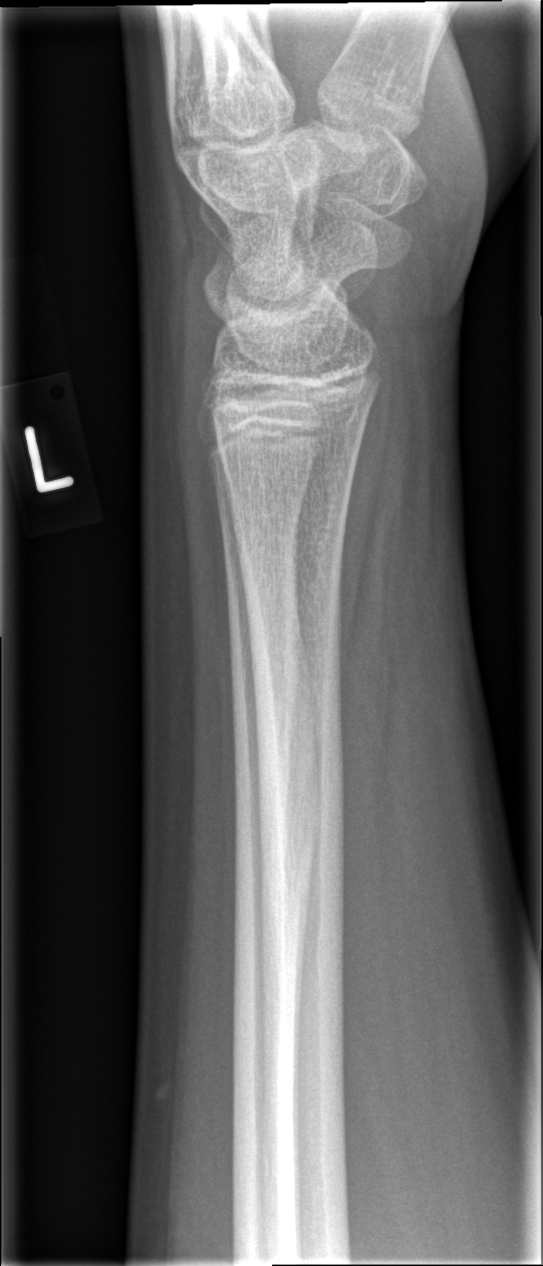 Lt plain radiograph of the wrist · lateral projection · age 15.1 y, boy · index exam —
• Fracture: none labeled.